Lateral projection | Lt wrist XR.
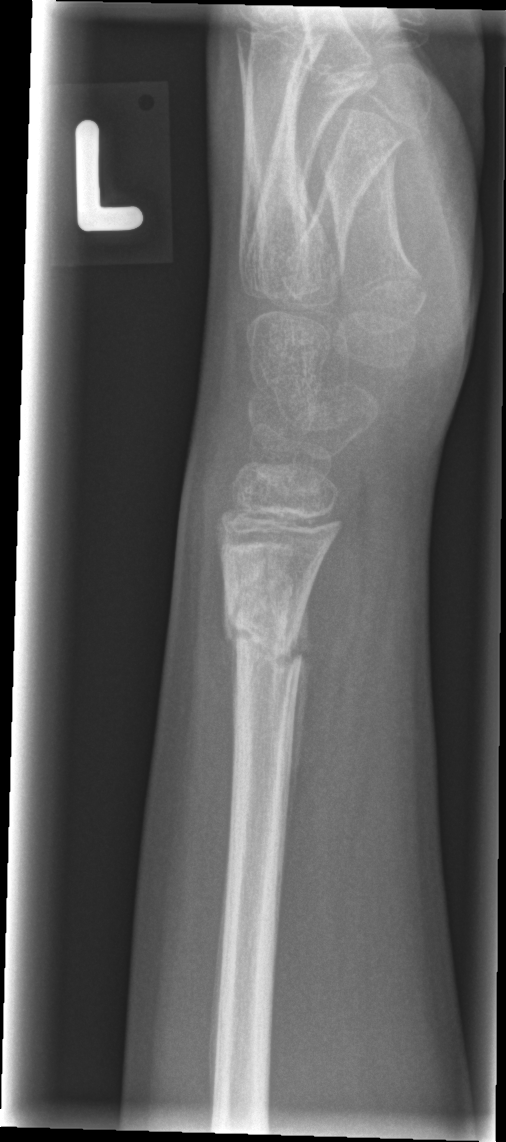

Bone fracture: <216,594>-<315,685>. Periosteal new bone identified at <282,595>-<313,857>.